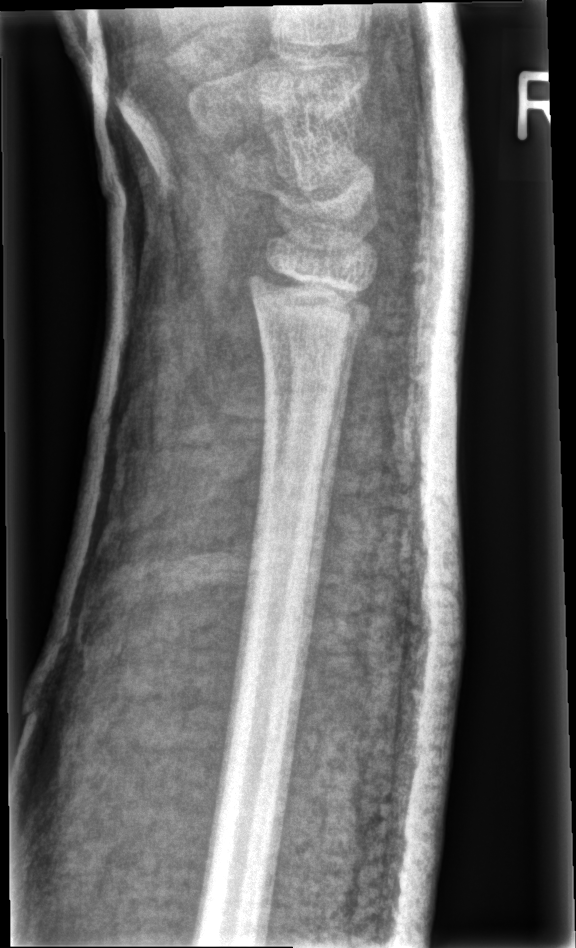 Right wrist XR; lat projection.
- Pixel coordinates, top-left origin, xyxy.
- Fx identified at <238,254>-<382,355>.